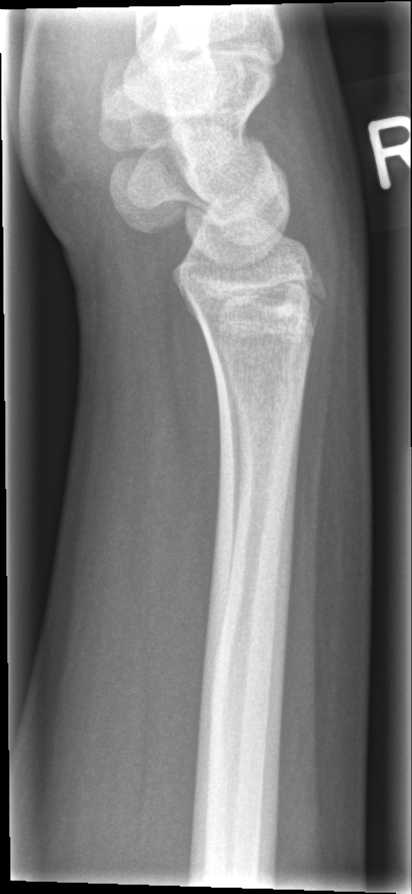
Rt plain radiograph of the wrist · lat · age 13 y, female · initial study · image size 412x894:
- No fracture bounding box.